Rt plain radiograph of the wrist · lateral · 17.2y F:

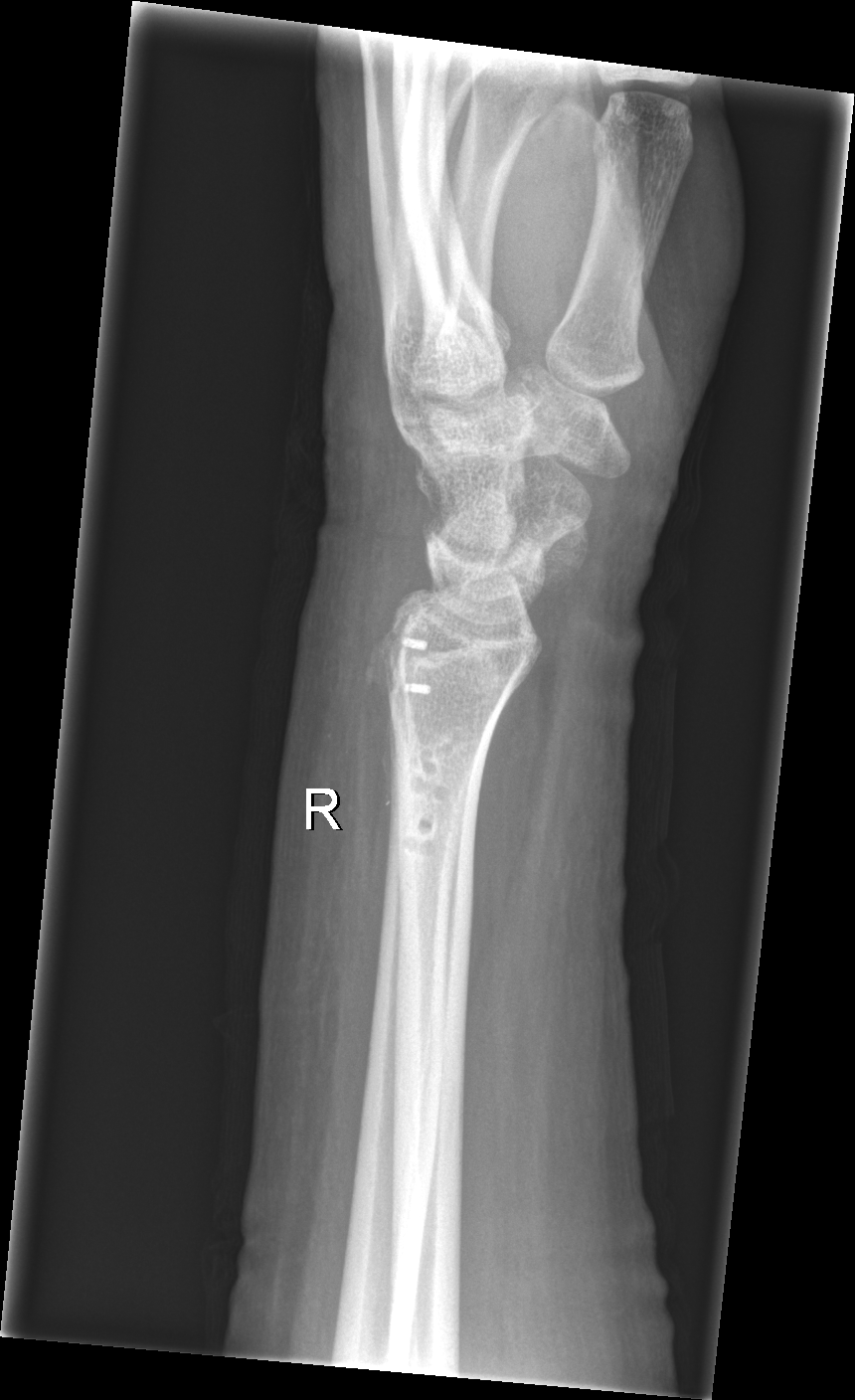
No fracture annotation. One metallic hardware at bbox(387, 629, 434, 697).